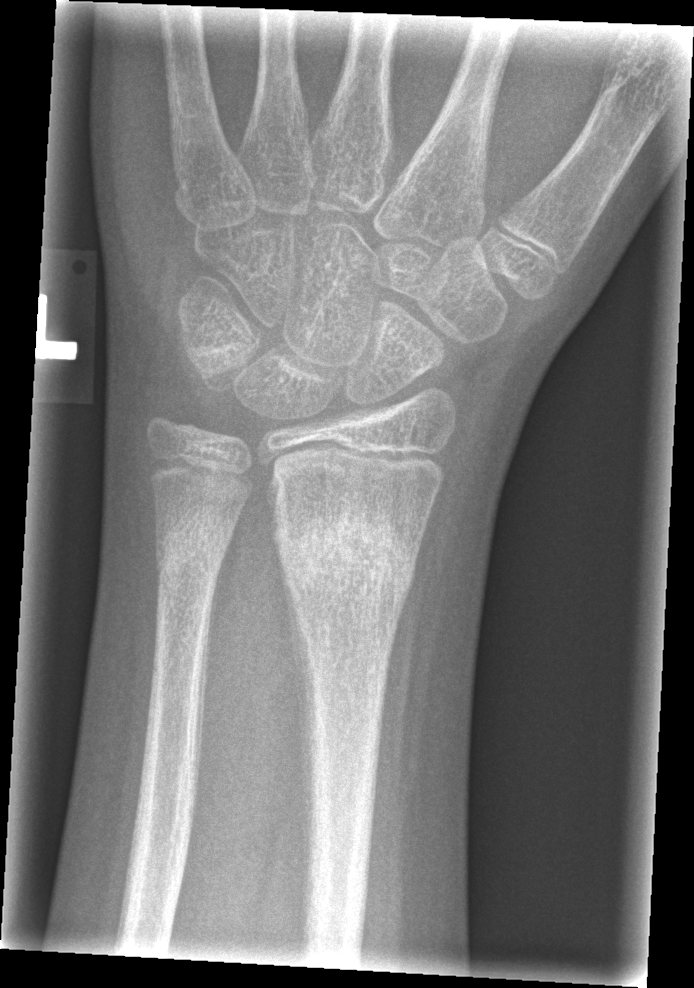
Left wrist plain radiograph of the wrist; PA view; pediatric patient (boy, age 11.8); Siemens; 694 x 988 px —
• Decreased bone density (osteopenia).
• AO code 23-M/2.1.
• Periosteal reaction identified at [x1=282, y1=544, x2=317, y2=832].
• Two fractures at [x1=267, y1=501, x2=423, y2=595]; [x1=150, y1=510, x2=238, y2=582].